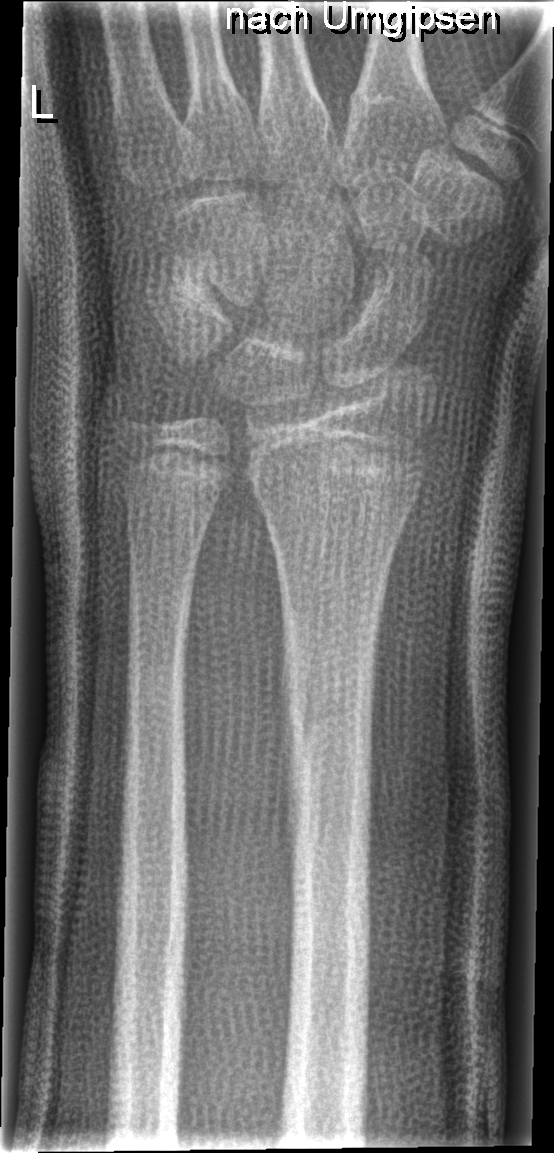 Frontal, L plain radiograph of the wrist, pediatric patient (male, age 13.9), cast in situ
Q: AO code?
A: AO code 23r-M/3.1
Q: Fracture present?
A: One bone fracture at [x1=276, y1=642, x2=385, y2=788]